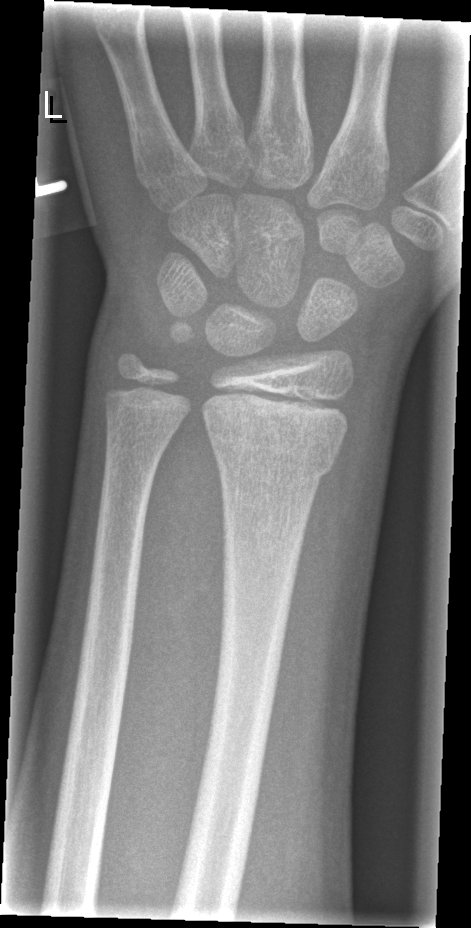 L plain radiograph of the wrist; posteroanterior
- Boxes as x1,y1,x2,y2 (top-left / bottom-right, pixel units).
- Fracture classified AO/OTA 23r-M/2.1.
- Fracture: 200,401,348,495.